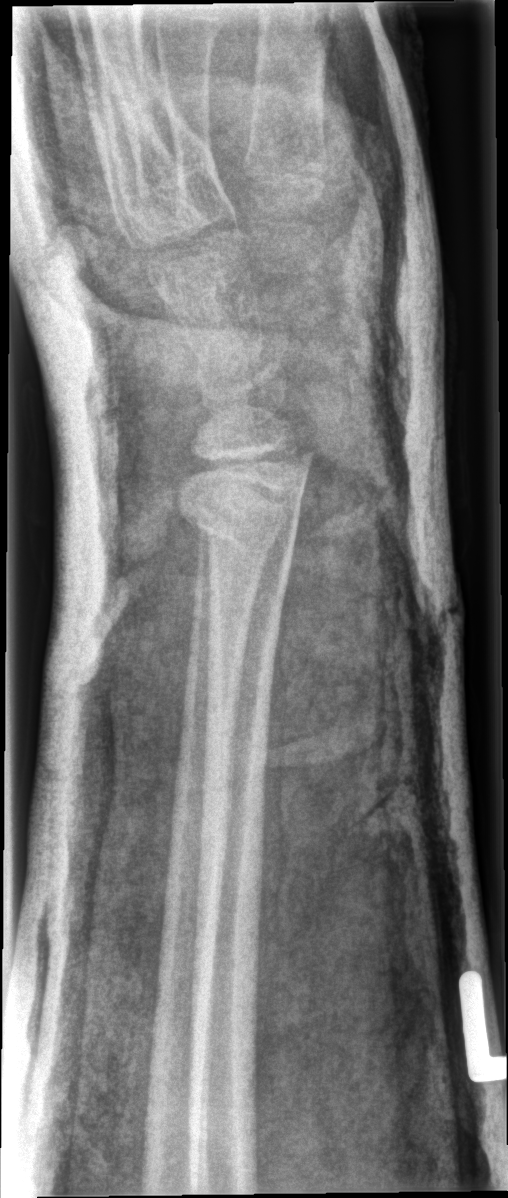
Left wrist X-ray · lat view · 11.5y M:
fracture: [x1=171, y1=473, x2=305, y2=560]
ao: 23r-M/2.1